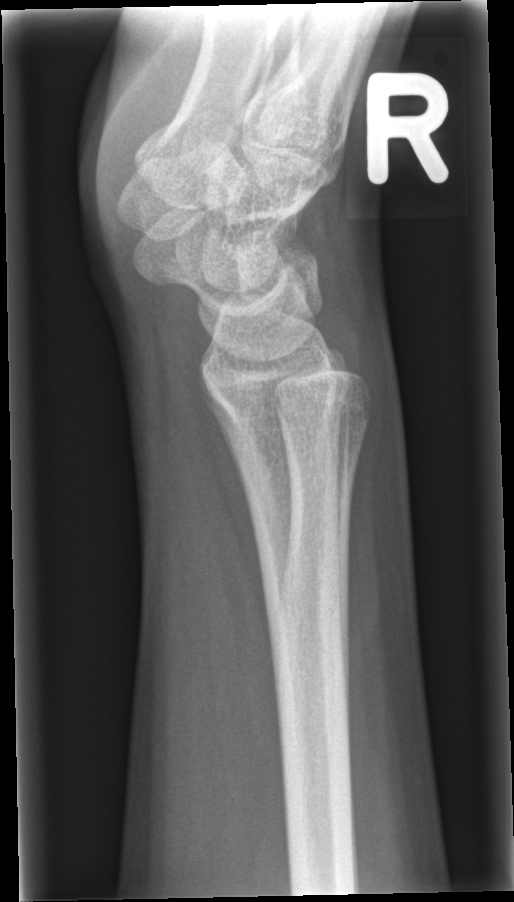
Lat · R plain radiograph of the wrist · index exam
fracture: none labeled